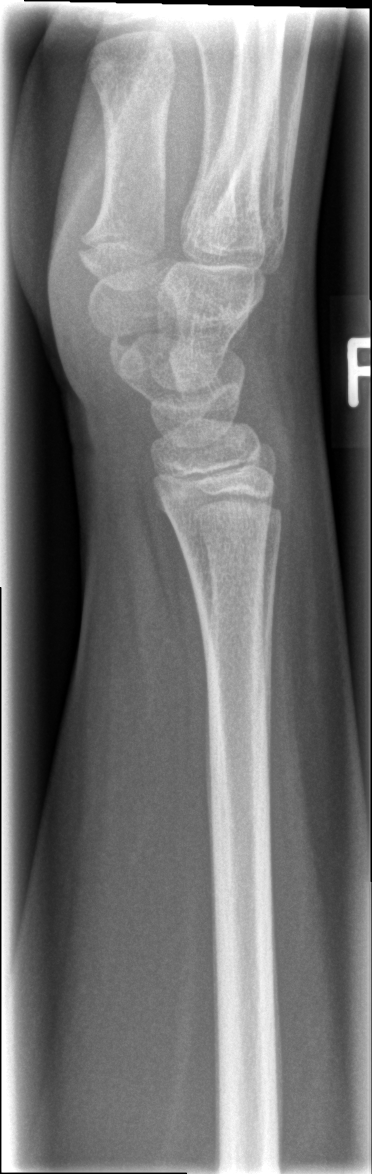
R pediatric wrist radiograph, lat, age 10.9 y, female, presentation radiograph
{
  "fracture": "none labeled"
}